PA/AP · Lt wrist plain film · 9.9y M · image 101.4 mm wide —
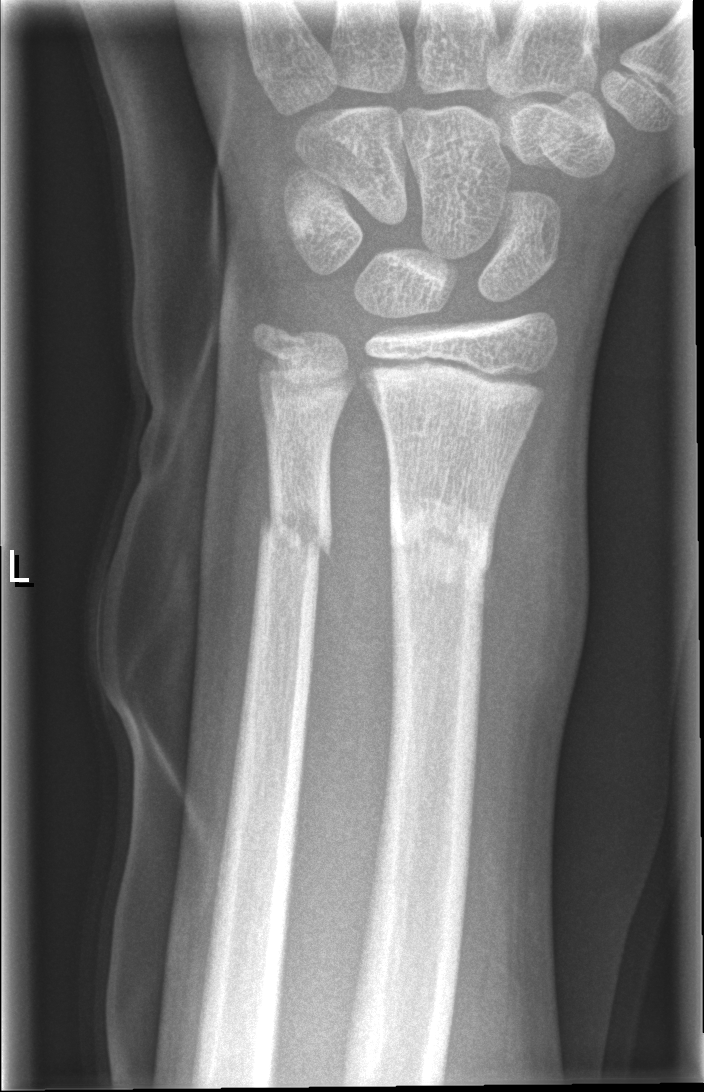 Q: What is the AO/OTA classification?
A: AO/OTA classification: 23-M/3.1; 23u-E/7
Q: Locate any fractures.
A: Three Fx at <386,486>-<497,594> <255,492>-<336,572> <248,312>-<314,374>